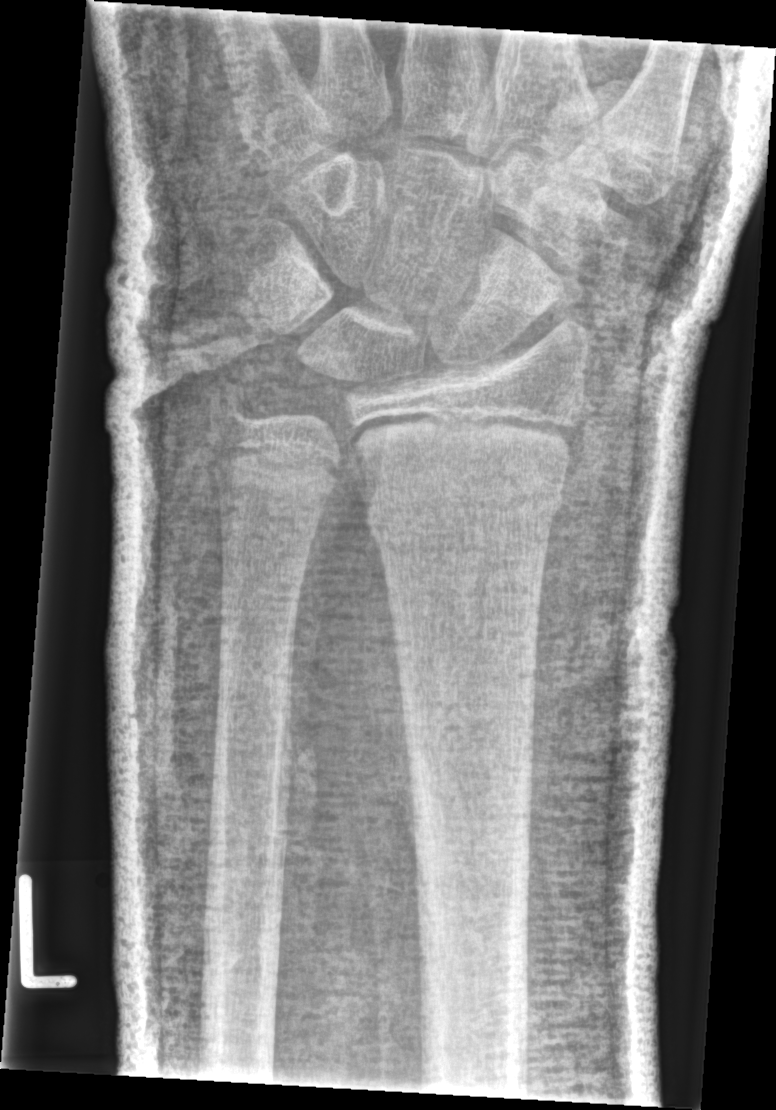 Left plain radiograph of the wrist | PA/AP projection
Fx: 359,470,568,548
AO code: 23r-M/2.1